Lat view, right pediatric wrist radiograph, 460 by 1110 pixels: 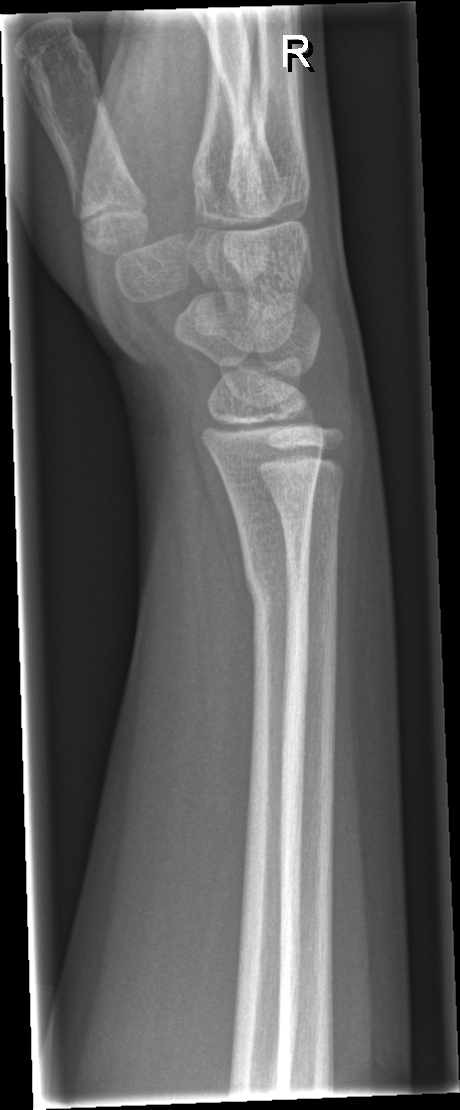 (boxes as x1,y1,x2,y2 (top-left / bottom-right, pixel units))
AO code: 23r-M/2.1
fracture: 1 @ (left=242, top=554, right=313, bottom=622)